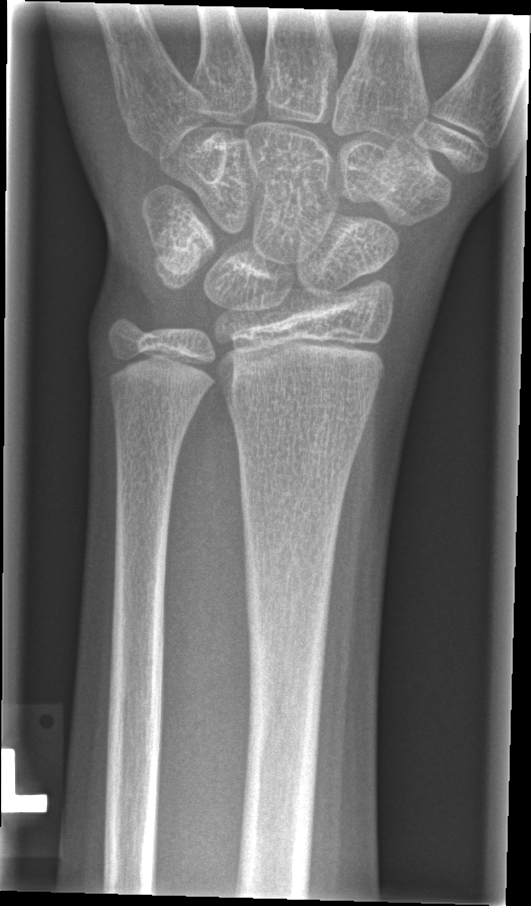
PA · left pediatric wrist radiograph · age 11.6 y, girl —
Fracture = none labeled